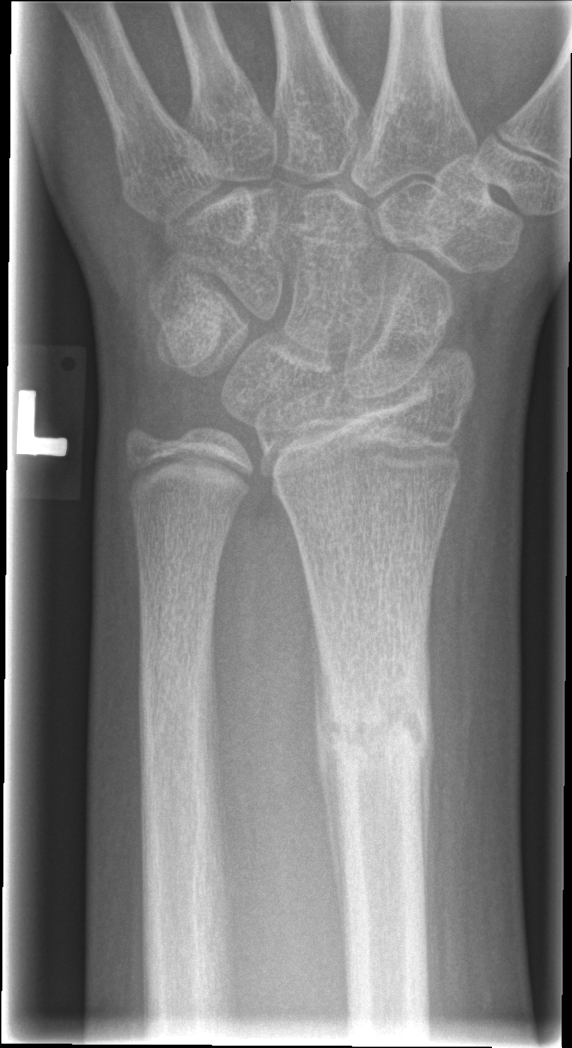
Lt wrist XR | posteroanterior projection | age 12.6 y, boy:
- Bounding boxes in image-pixel xyxy.
- Fracture classified AO/OTA 22r-D/4.1.
- Bone fracture identified at [322, 683, 432, 762].
- Decreased bone density (osteopenia).
- Two periosteal reaction at [305, 573, 346, 947], [414, 650, 434, 938].